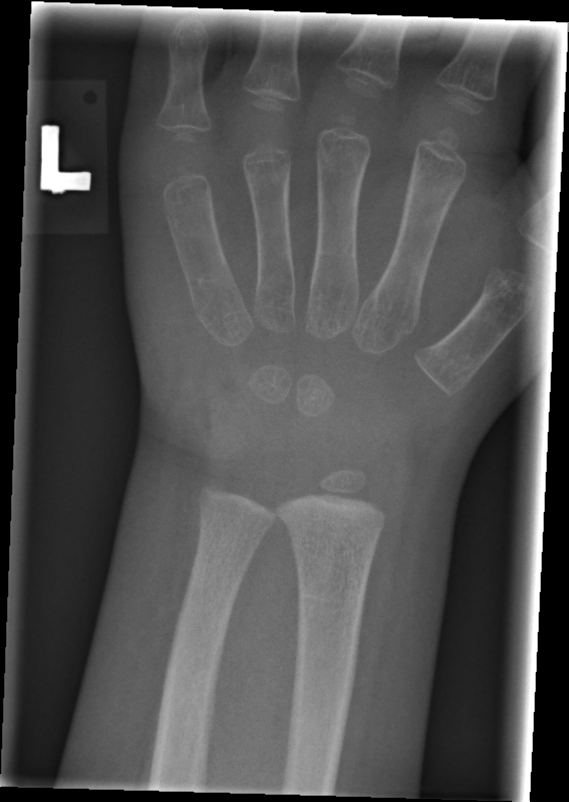
Left wrist radiograph | AP view.
Fracture: none labeled